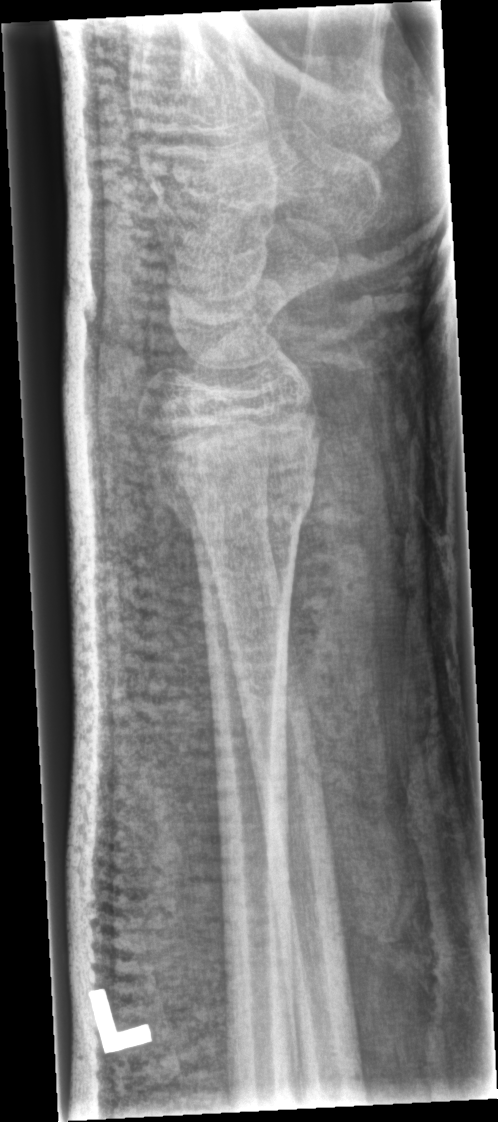 Lat projection, Lt wrist radiograph, detector: Siemens —
Q: Locate any fractures.
A: One Fx at 150,455,320,541